Left wrist XR | AP | acquired on Siemens. 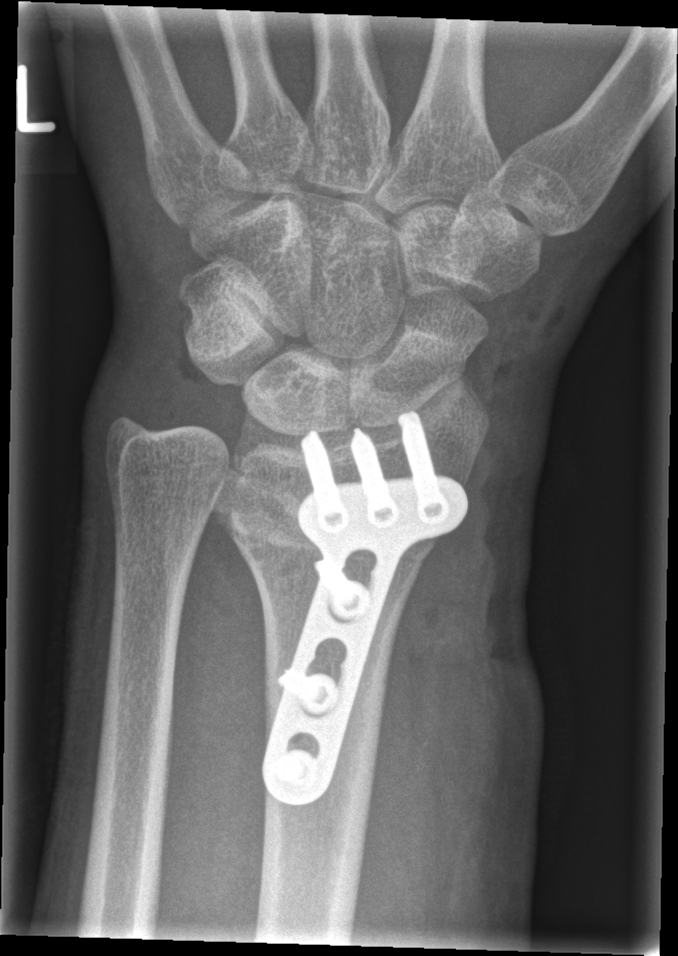

No Fx annotated. Soft tissue abnormality — (left=339, top=413, right=528, bottom=947). One metal at (left=265, top=415, right=471, bottom=808).